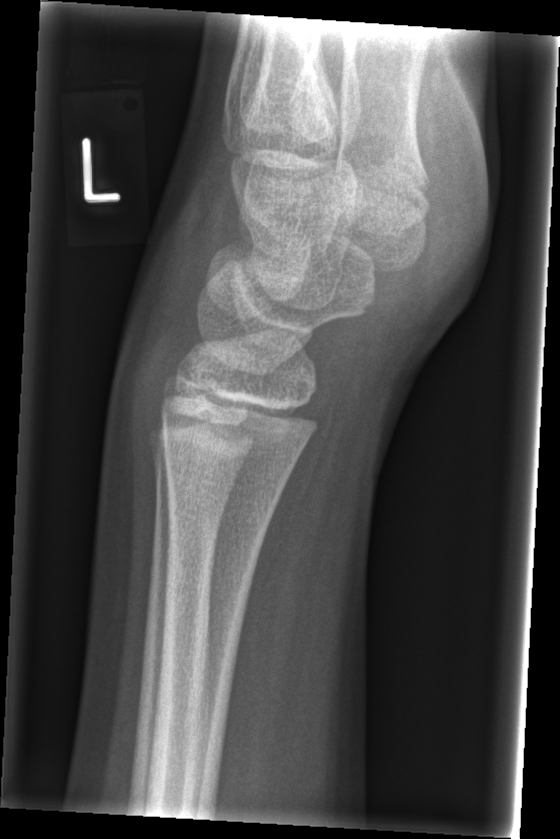

L plain radiograph of the wrist · lateral projection · age 11.4 y, boy · image size 560x839
Fx: none.